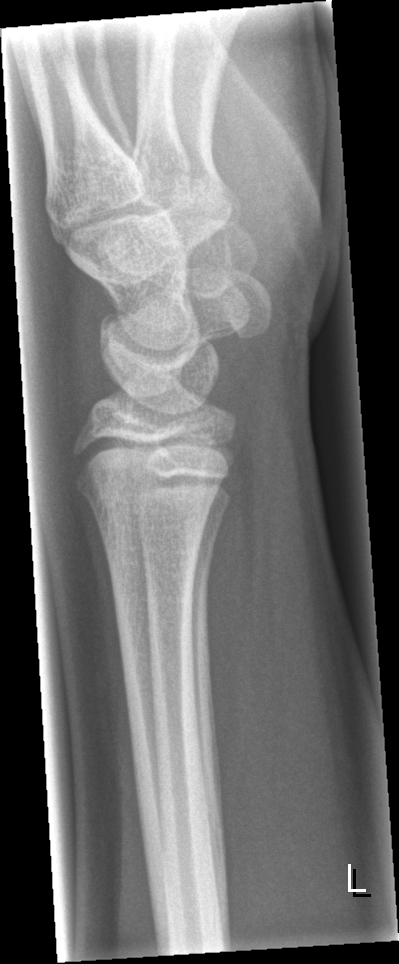

Lat; left wrist radiograph
Pixel coordinates, top-left origin, xyxy. Fracture: 67 459 221 528.